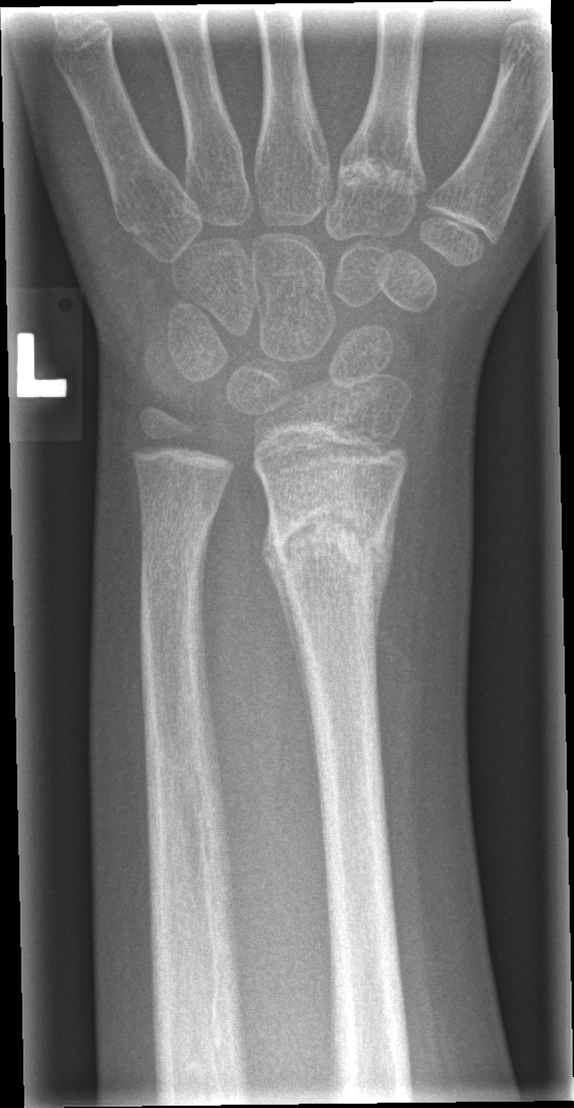
AP; L wrist XR; boy, 9.8 yo; subsequent exam:
AO/OTA classification: 23r-M/3.1; 23u-M/2.1. Periosteal thickening identified at <261,511>-<317,777> <373,477>-<401,651>. Two bone fractures at <258,497>-<394,596>, <134,490>-<222,587>. Reduced bone mineral density.